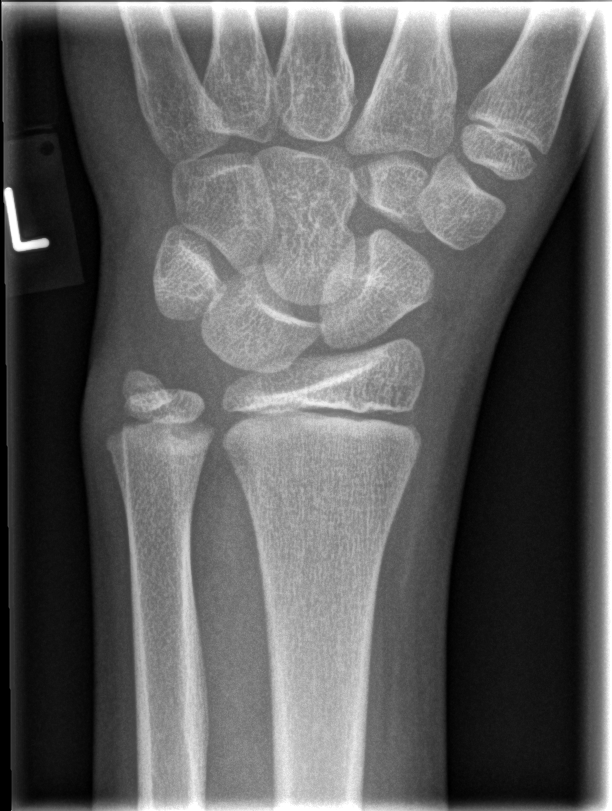 PA view, left wrist X-ray, age 11.4 y, male, Siemens.
Q: Locate any fractures.
A: No Fx annotated